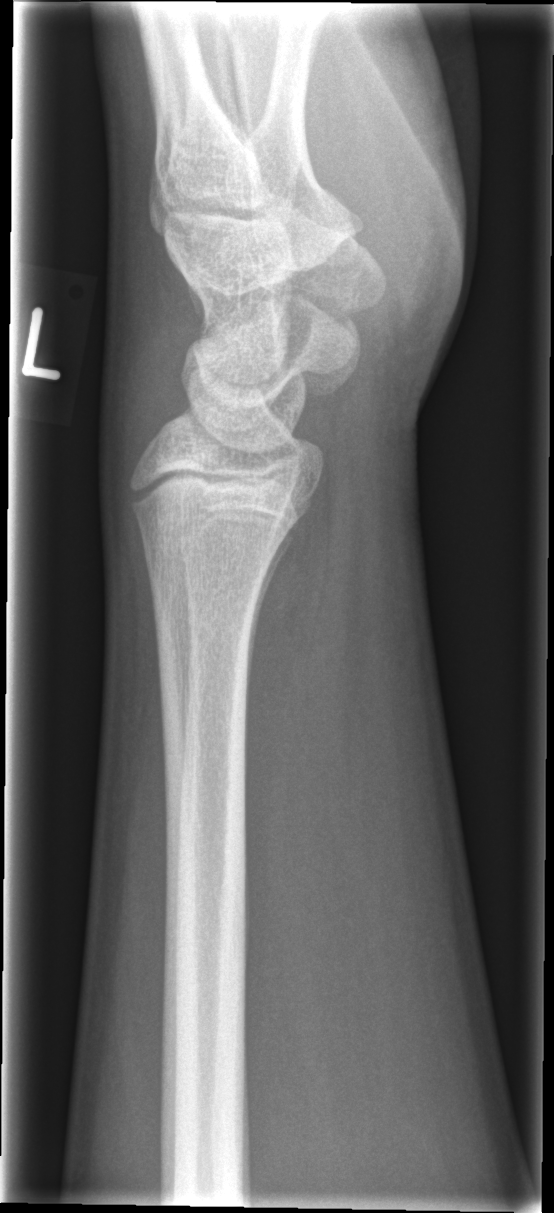

Left wrist plain radiograph of the wrist, lateral projection, detector: Siemens, image width 79.8 mm.
Bone fracture = none labeled